Left wrist radiograph · lat: 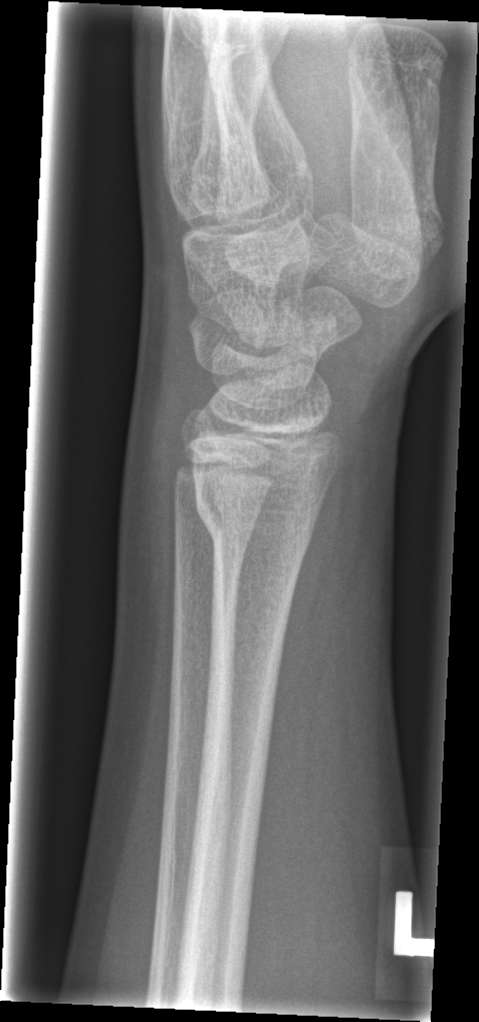
• Boxes as x1,y1,x2,y2 (top-left / bottom-right, pixel units).
• Bone fracture — (191, 482, 324, 571).